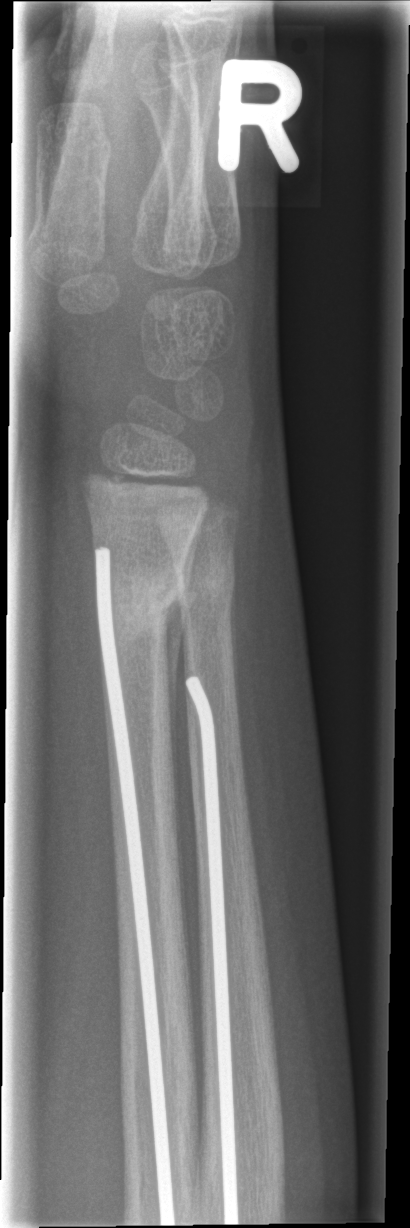

R wrist X-ray; lateral view; follow-up study
(coordinates are [x1, y1, x2, y2] in image pixels)
AO code: 23-M/2.1
fracture: (left=101, top=561, right=188, bottom=644); (left=172, top=554, right=241, bottom=615)
metal: 2 @ (left=91, top=544, right=175, bottom=1226), (left=182, top=671, right=241, bottom=1226)
osteopenia: present